Posteroanterior view, left wrist XR.
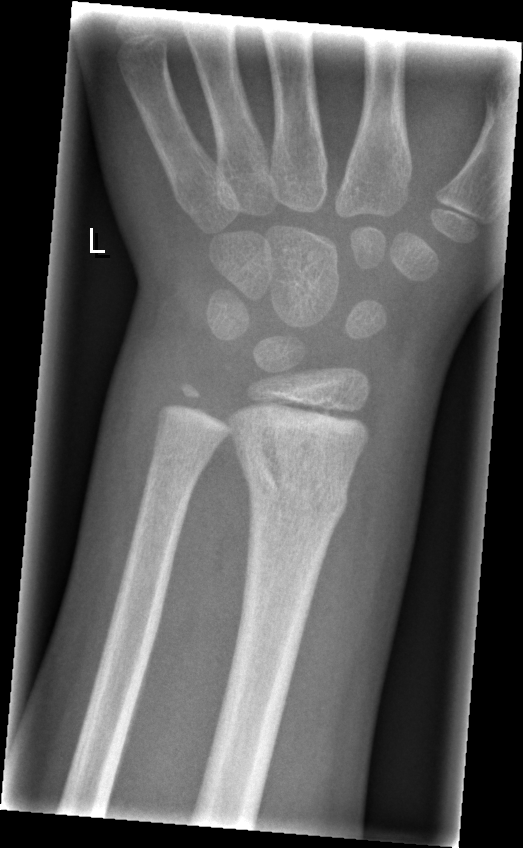
Q: What is the AO/OTA classification?
A: AO code 23-M/2.1
Q: Fracture present?
A: Bone fracture: 237,445,352,524
  146,438,215,479